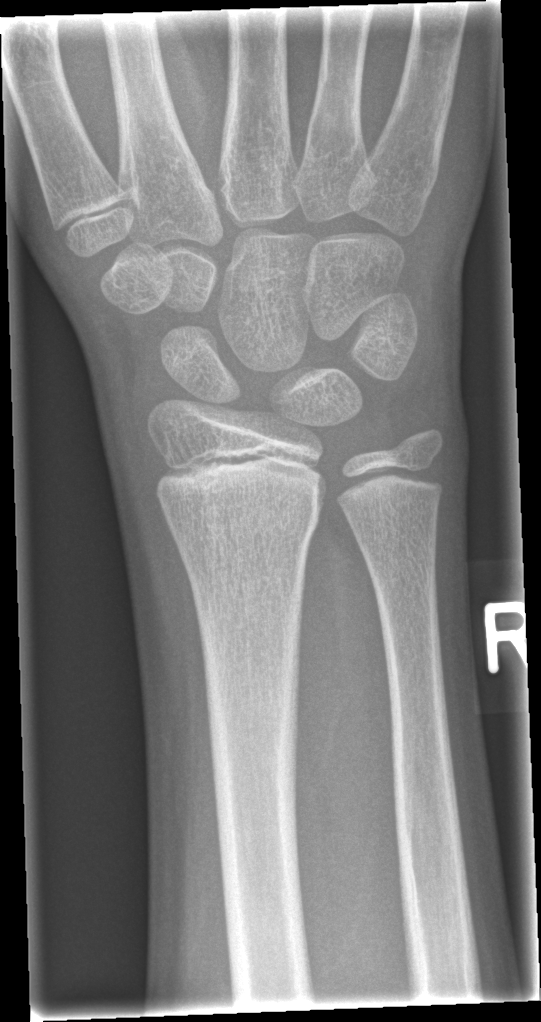

PA/AP, right wrist plain film, 11-year-old male —
AO code: 23r-M/2.1
Bone fracture: present but not clearly seen in this view